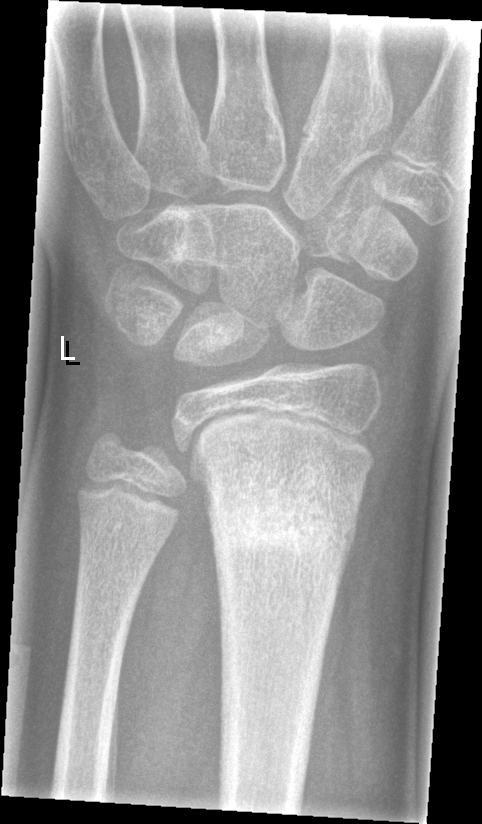
L wrist radiograph · PA · follow-up study · detector: Siemens —
AO/OTA = 23r-M/3.1
Fx = 1 @ [202, 475, 360, 567]
Osteopenia = present
Bone anomaly = [64, 328, 215, 559]